AP projection · right wrist plain film · boy, 13.8 yo · imaged through cast · Siemens —

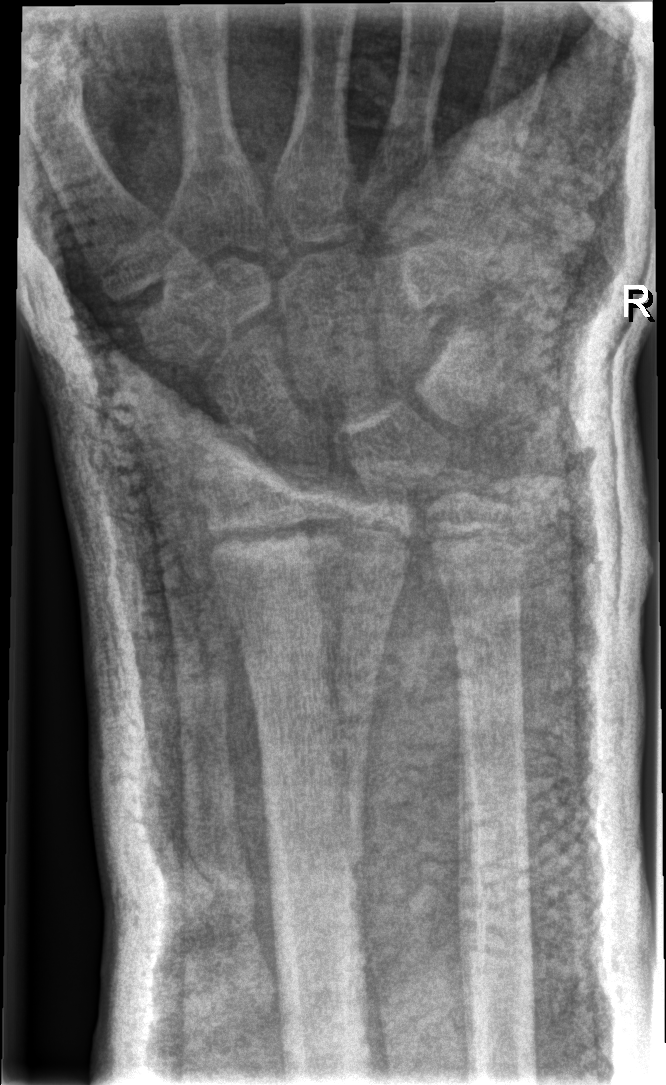

Fx: present but not clearly seen in this view